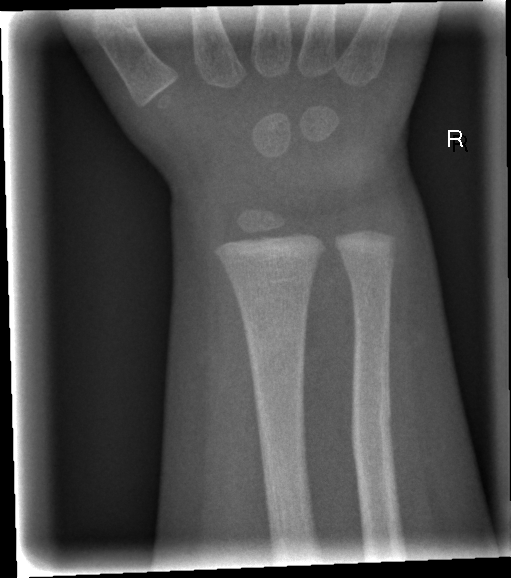

Rt wrist XR, PA view, acquired on Siemens.
(pixel coordinates, top-left origin, xyxy)
Q: Is there a fracture?
A: Bone fracture — <348,372>-<397,470>